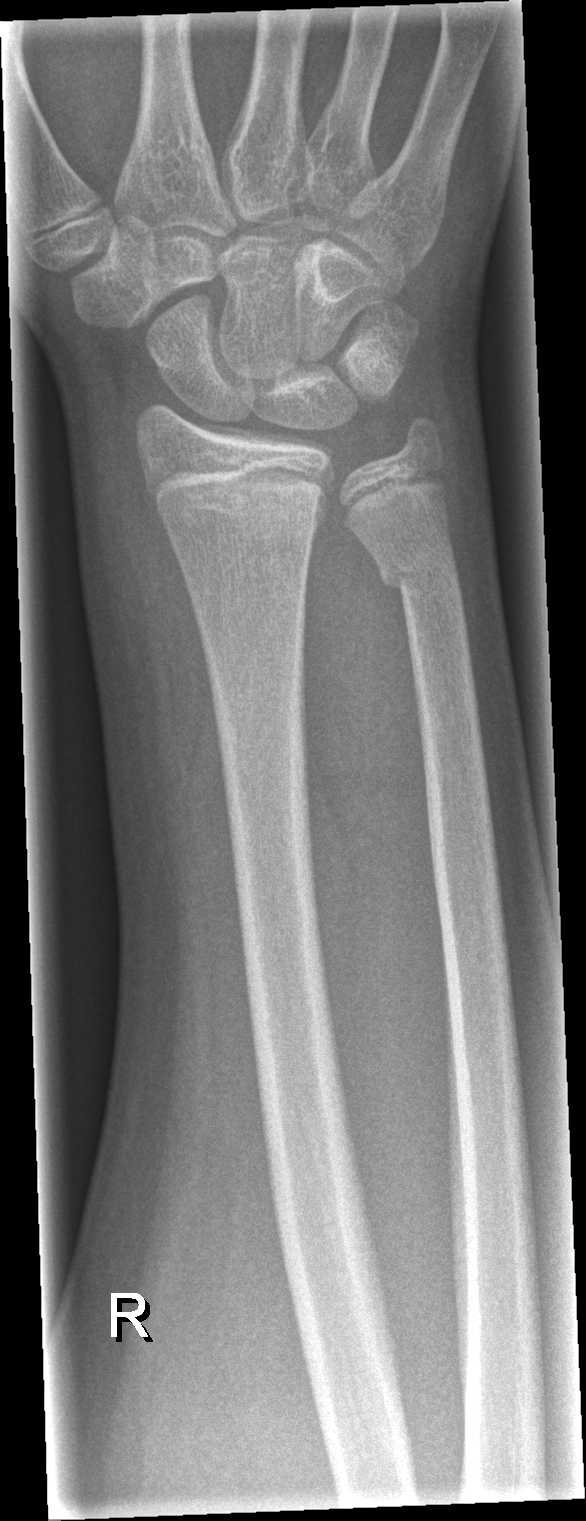
Right wrist radiograph | PA/AP:
AO classification: 23r-E/2.1; 23u-M/2.1
fracture: 2 @ 146,455,337,538; 374,529,466,606